PA/AP | Lt wrist plain film | initial study | detector: Siemens | 436 by 688 pixels — 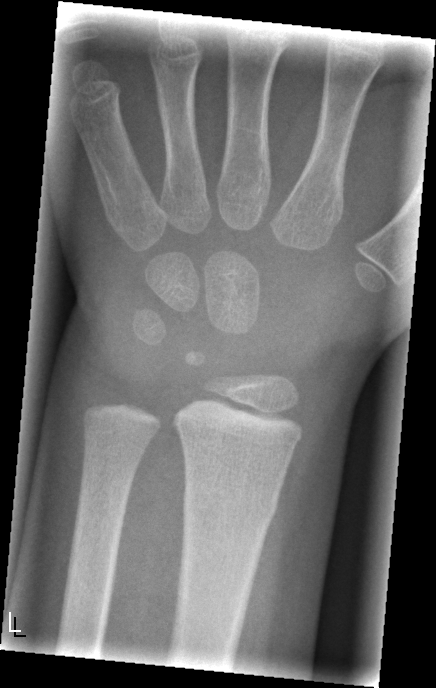
Pixel coordinates, top-left origin, xyxy.
Bone fracture — [x1=179, y1=483, x2=282, y2=530].